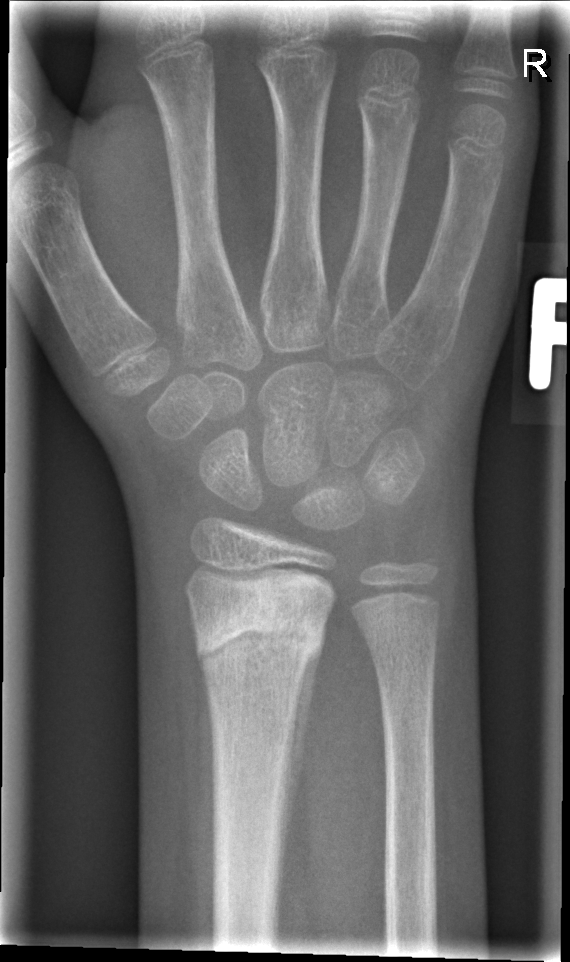
Rt plain radiograph of the wrist | AP | subsequent exam | image width 82.1 mm | image size 570x962 —
FINDINGS — (bounding boxes in image-pixel xyxy) Fx: [x1=187, y1=576, x2=331, y2=680]; [x1=406, y1=543, x2=447, y2=585]. Osteopenia. Periosteal thickening: [x1=282, y1=641, x2=322, y2=869].